Left plain radiograph of the wrist | lat projection | 8.5y M —
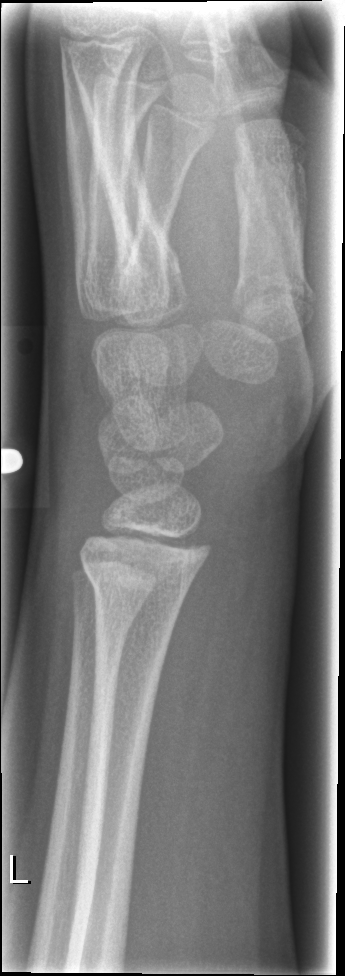
Coordinates are [x1, y1, x2, y2] in image pixels.
One Fx at (79, 546, 199, 609).
Fracture classified AO/OTA 23r-M/2.1.